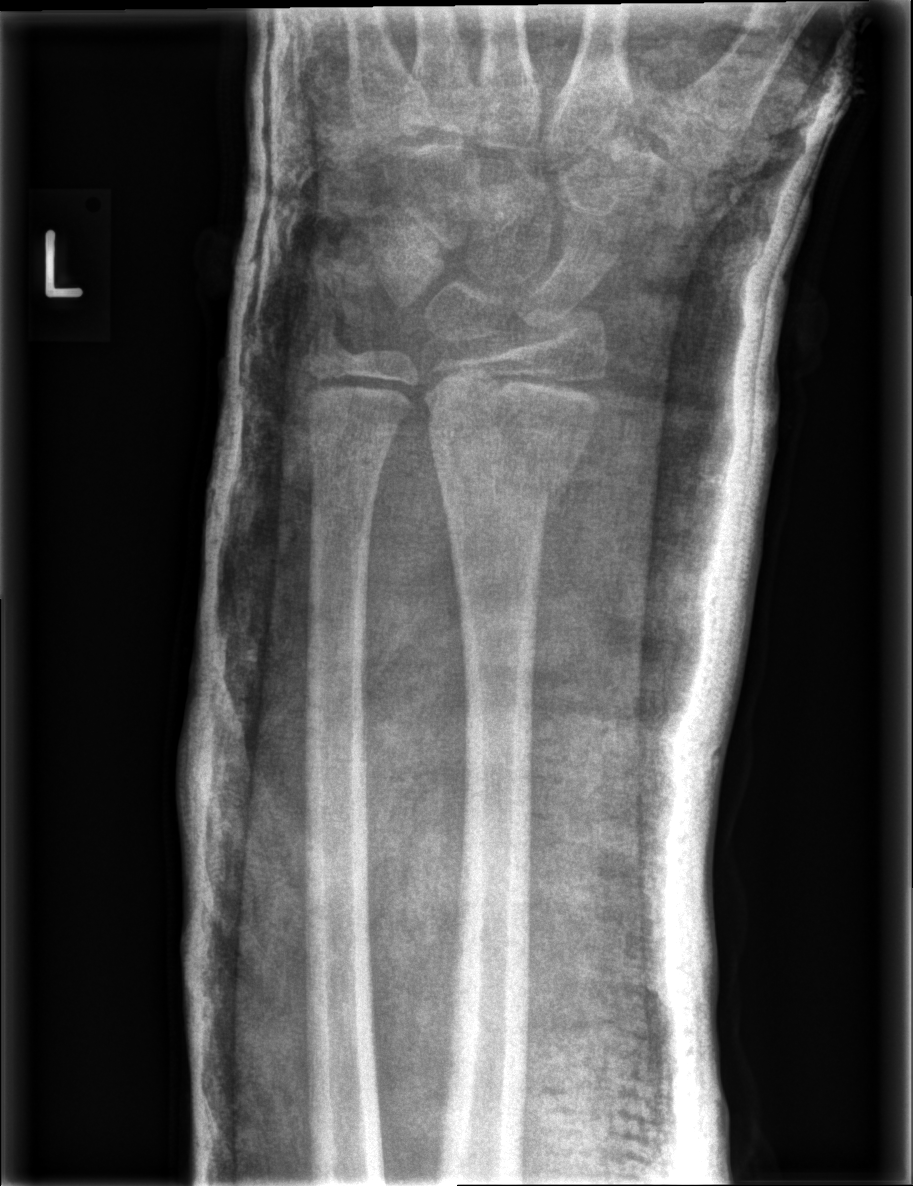 L wrist X-ray · PA projection · age 11.6 y, female.
Fx = (left=420, top=420, right=601, bottom=512)
AO classification = 23r-M/3.1; 23u-M/2.1